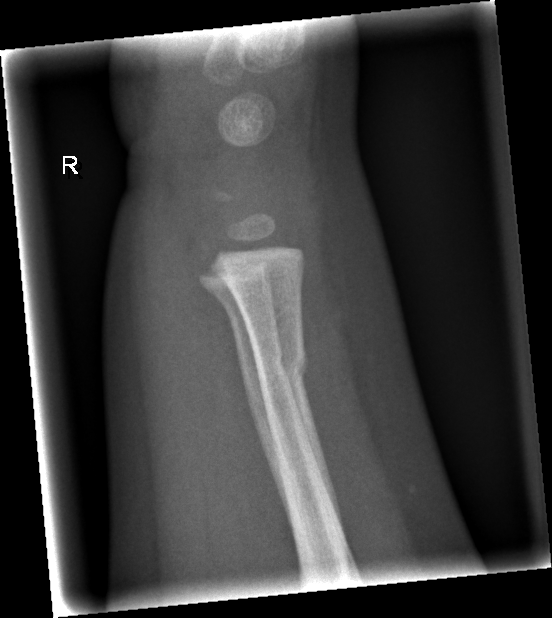 Right wrist plain film; lateral view; acquired on Siemens:
Fracture = 2 @ [255, 349, 311, 390]; [231, 348, 292, 378]
AO/OTA = 23-M/2.1